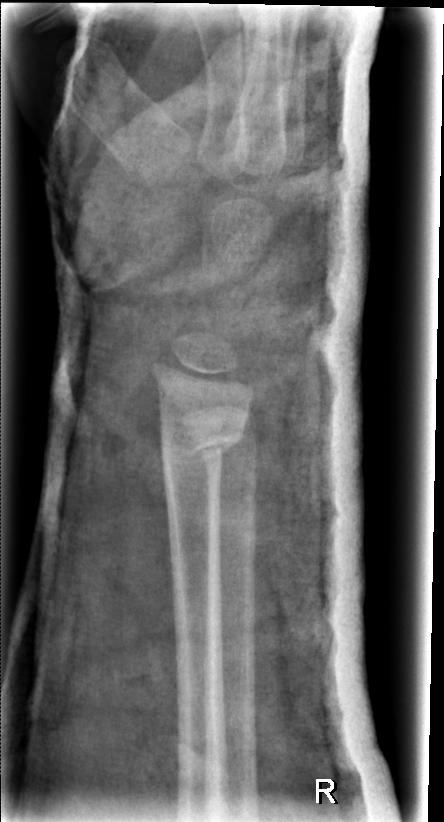 Lateral view, R wrist radiograph, subsequent exam, in cast, acquired on Siemens
FINDINGS: (coordinates are [x1, y1, x2, y2] in image pixels) AO/OTA classification: 23r-M/3.1; 23u-M/2.1. One bone fracture at [158, 412, 249, 482].